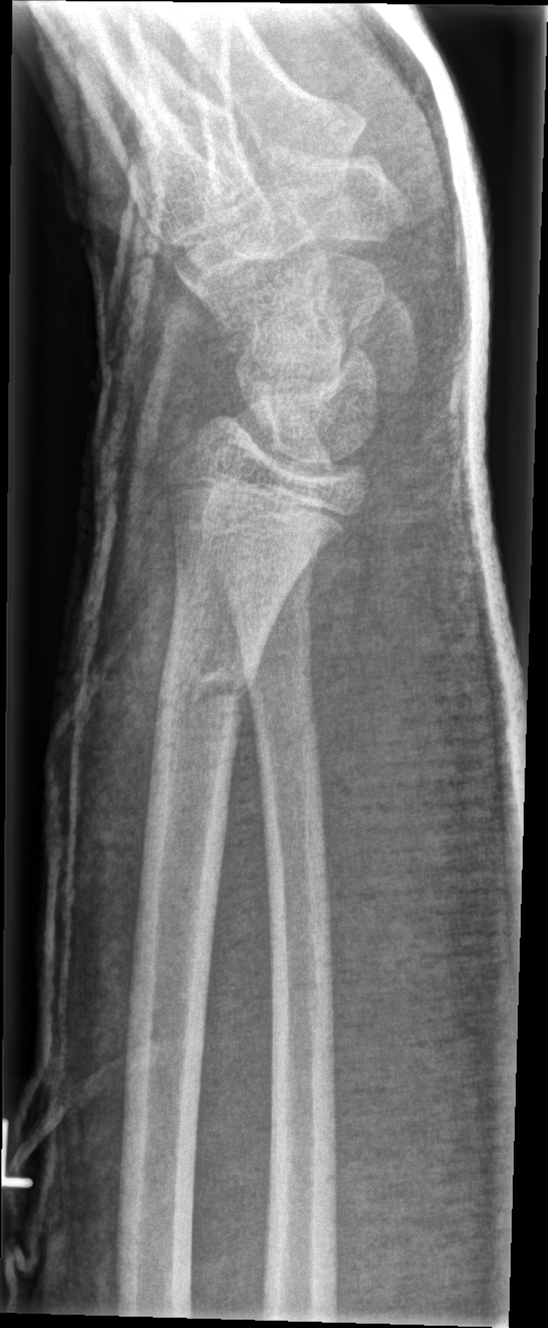 Lt plain radiograph of the wrist | 14y M | cast in situ
fracture: 1 @ (149, 648, 259, 729)